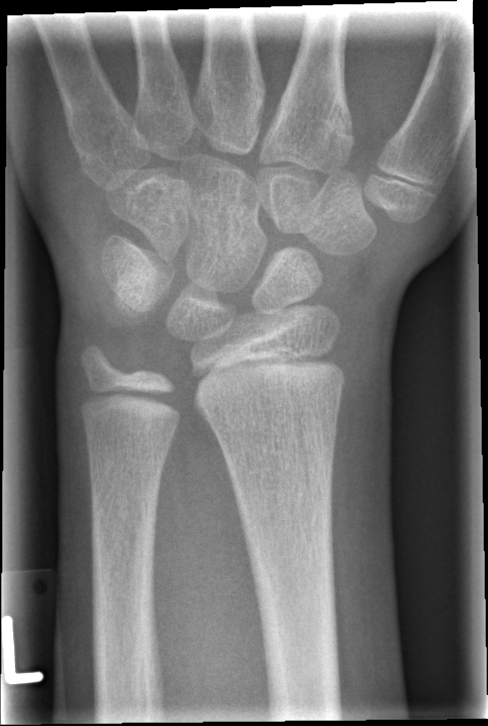

PA view | left wrist XR | acquired on Siemens | image 70.3 mm wide.
* No fracture bounding box.